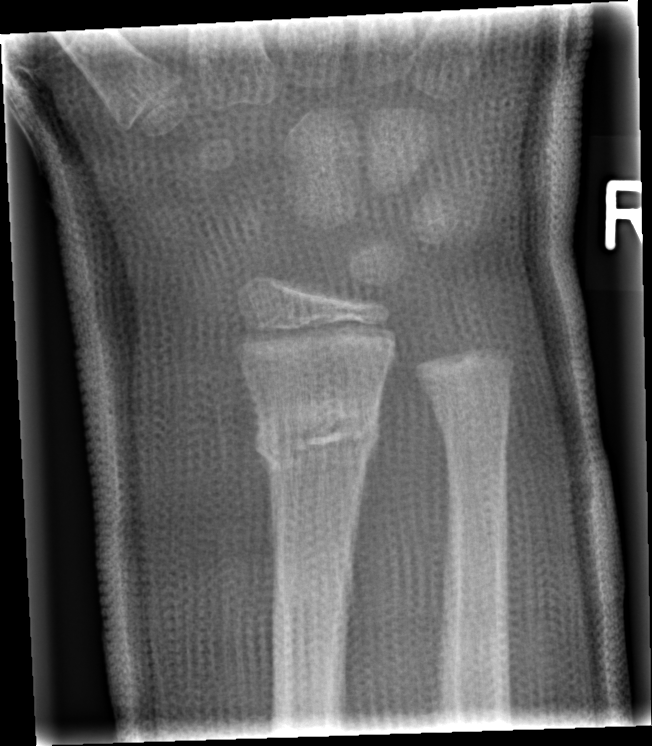
PA/AP view; right wrist XR; male, 6.1 yo; cast present.
FINDINGS: Fracture classified AO/OTA 23r-M/3.1; 23u-M/2.1. Bone fracture identified at [248, 400, 383, 477]; [427, 389, 514, 442].